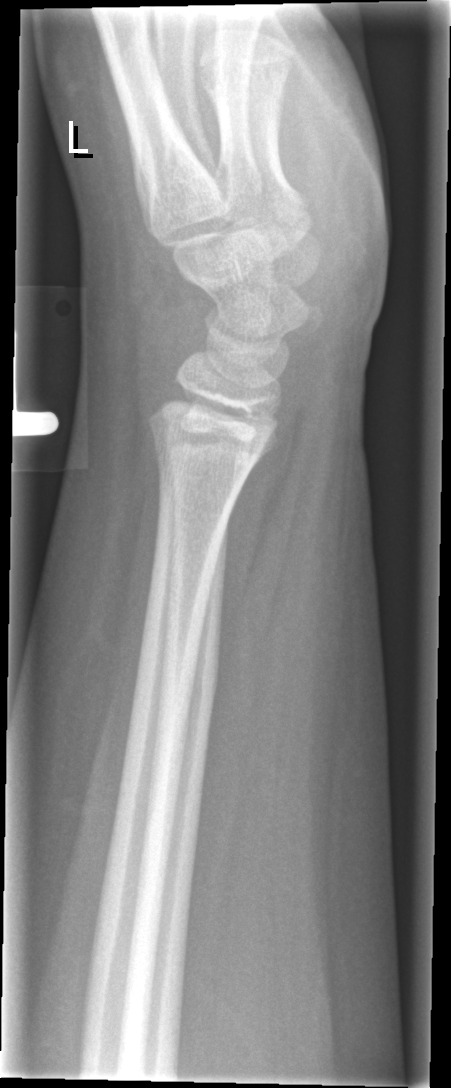 Lateral · left wrist radiograph · acquired on Siemens.
Fx: none.